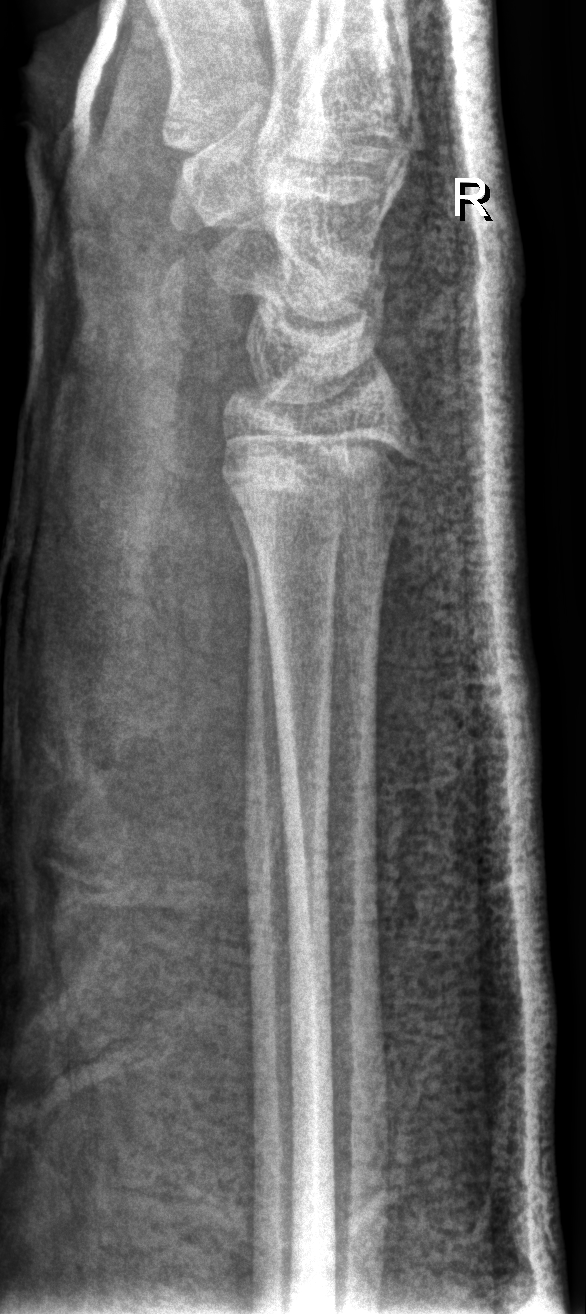 Lateral; right wrist plain film; 15.2y M; 586x1314 —
fracture: present but not clearly seen in this view
AO code: 23r-E/2.1; 23u-E/7